Frontal projection, left wrist X-ray. 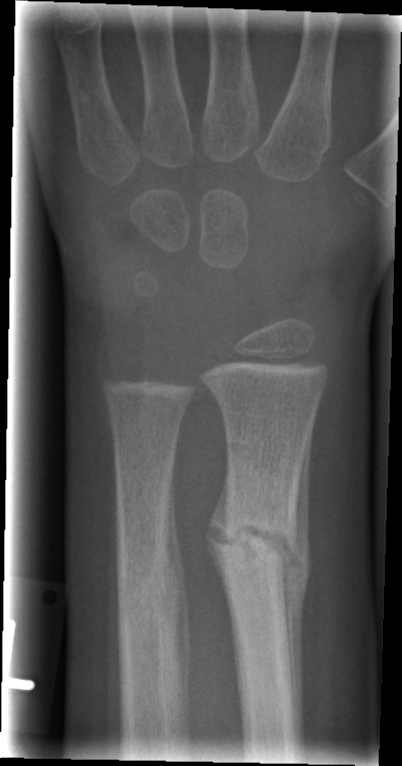

Coordinates are [x1, y1, x2, y2] in image pixels. Fx identified at [206, 488, 305, 579], [118, 560, 184, 617]. Three periosteal new bone at [276, 419, 315, 750] [167, 459, 190, 746] [207, 467, 238, 675].